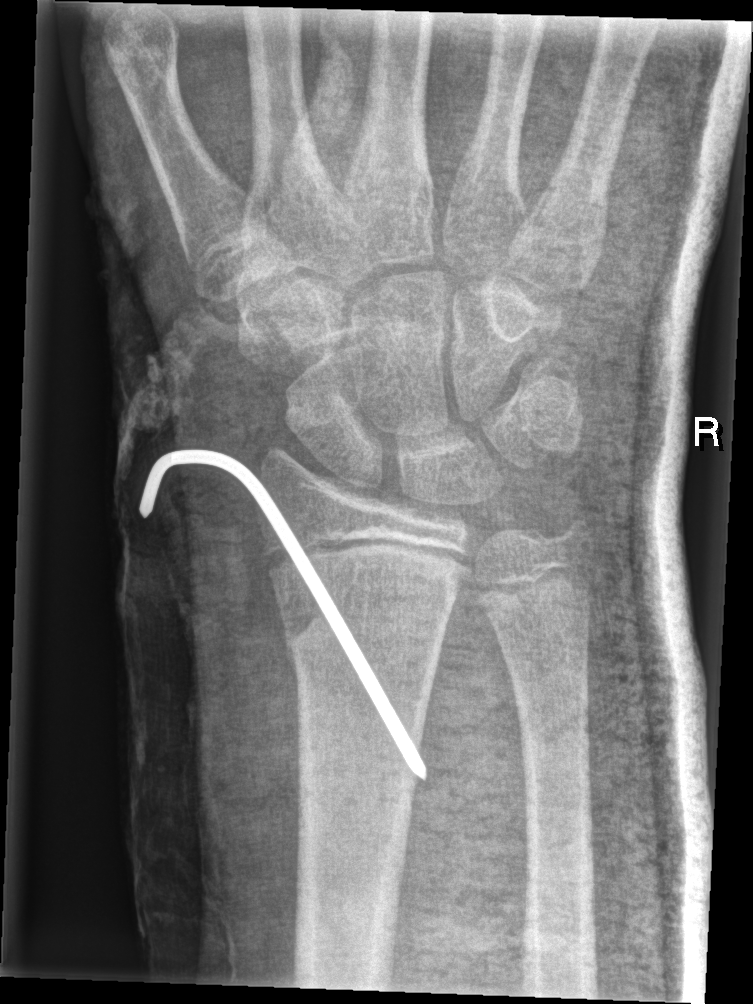 PA/AP, right wrist plain film, pediatric patient (boy, age 13), follow-up.
Fracture — (left=281, top=569, right=466, bottom=666). AO code 23r-M/3.1. One metallic implant at (left=138, top=443, right=430, bottom=787).